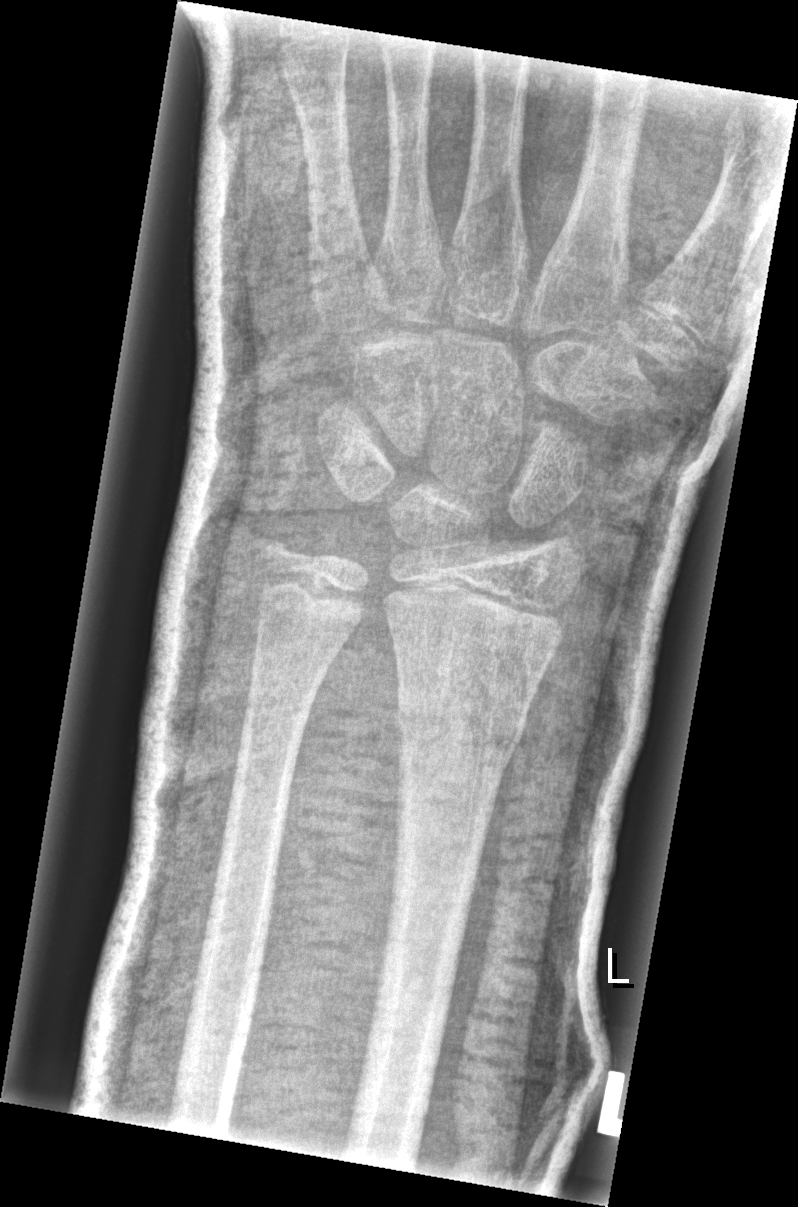
Left pediatric wrist radiograph; PA/AP view; imaged through cast:
Q: Any fracture seen?
A: Fx: <390,687>-<532,768>; <239,522>-<295,571>